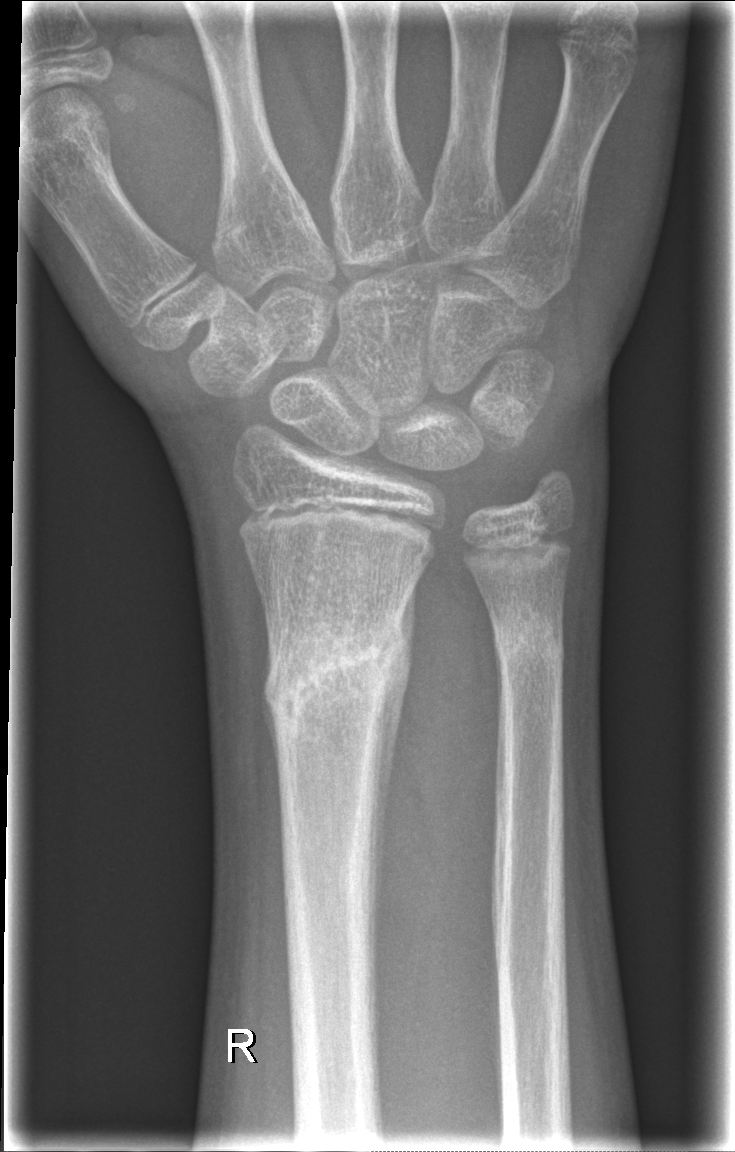 Posteroanterior view; Rt wrist plain film; 13.9-year-old boy; acquired on Siemens; 735 x 1152 px
• AO code 23r-M/3.1; 23u-M/2.1.
• Two bone fractures at [259, 597, 412, 751] [485, 604, 566, 670].
• Decreased bone density (osteopenia).
• Periosteal reaction — [368, 580, 418, 1038]; [259, 636, 282, 809].